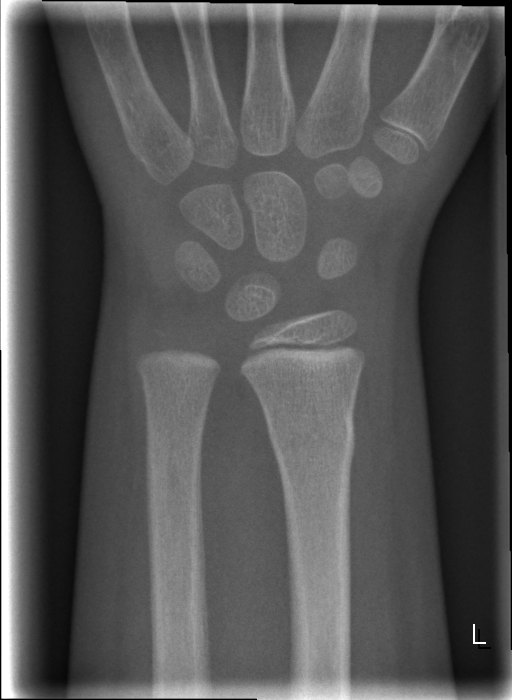
Posteroanterior, L wrist radiograph, index exam —
{
  "_coords": "bounding boxes in image-pixel xyxy",
  "fracture": "bbox(264, 413, 359, 460)"
}